Lt pediatric wrist radiograph, posteroanterior projection —
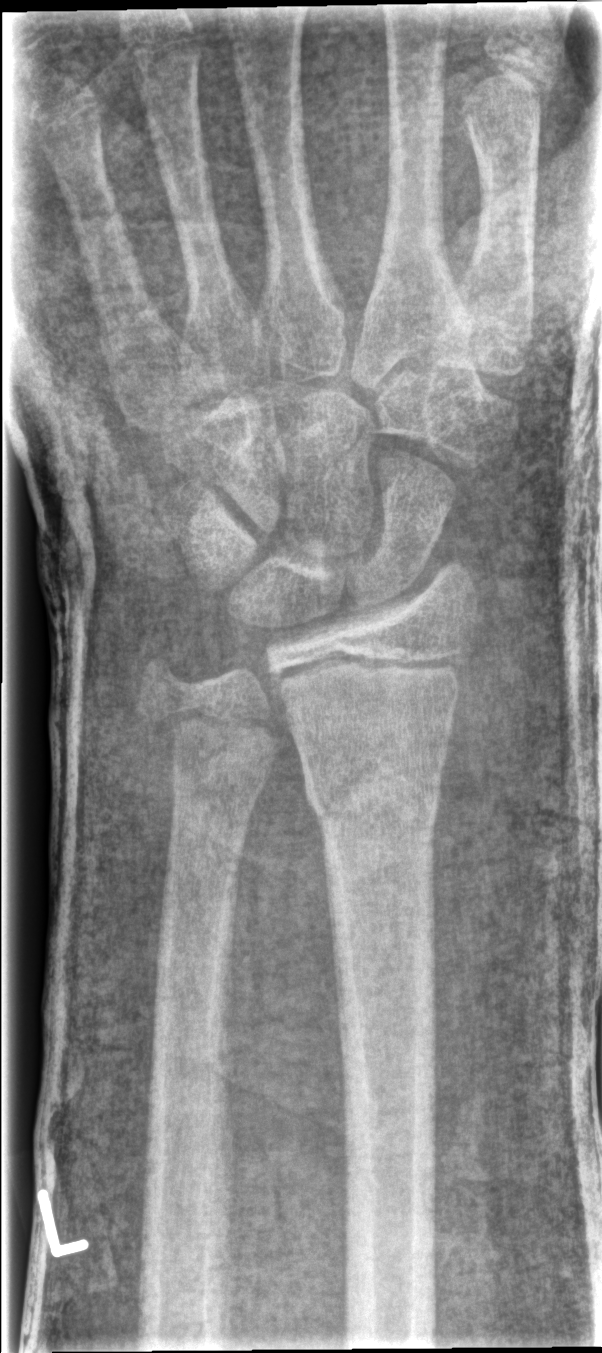

AO code = 23r-M/3.1; 23u-E/1; 23u-E/7
Fracture = 2 @ [300, 736, 445, 840]; [133, 694, 283, 766]